PA projection · left wrist plain film · age 10.3 y, female · 589 x 1240 px —

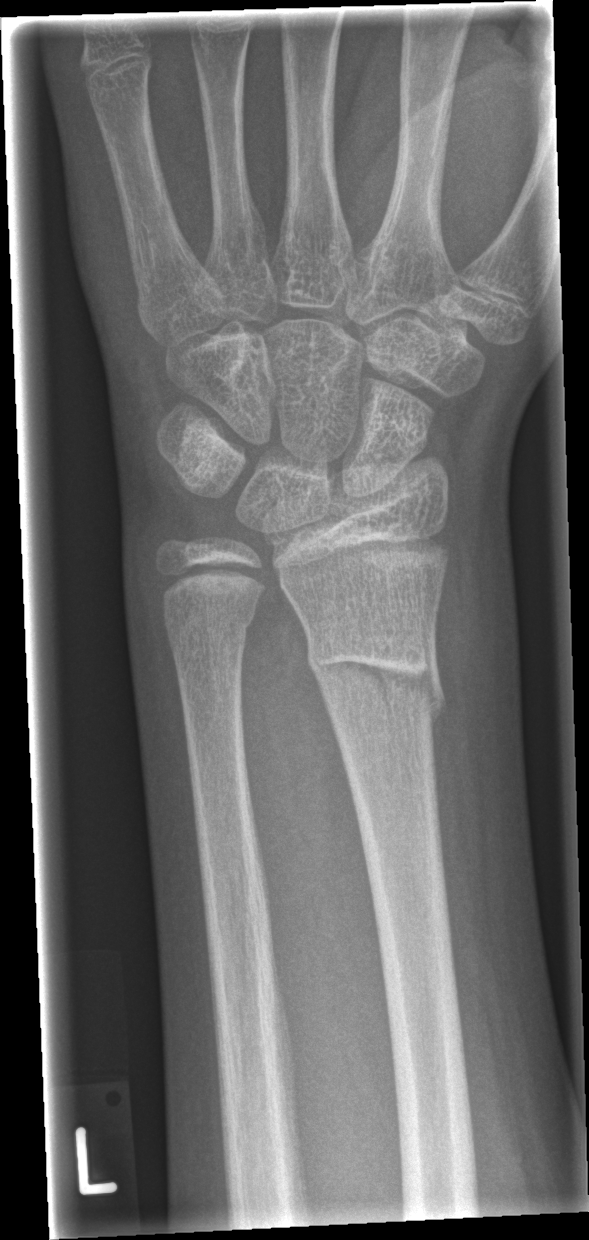
Two bone fractures at <302,622>-<449,738>, <158,588>-<261,651>.
AO/OTA classification: 23r-M/3.1; 23u-M/2.1.
Soft-tissue swelling — <427,533>-<526,907>.